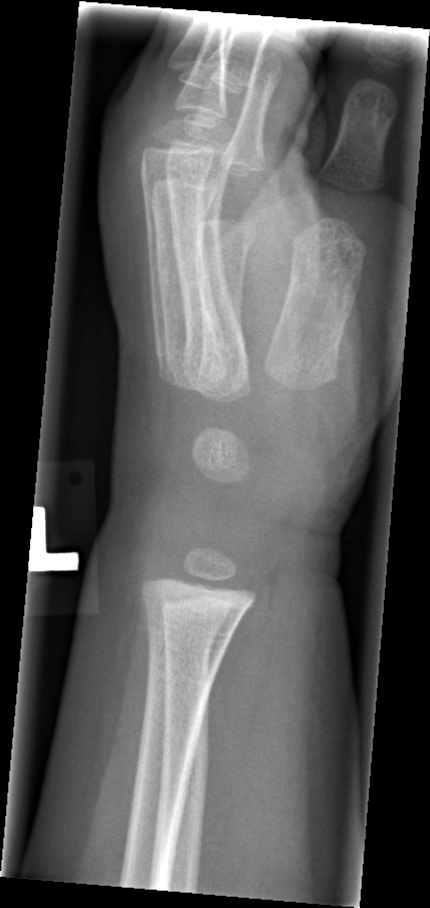
Lateral projection; L wrist radiograph; 2.8y M; Siemens.
{"fracture": "none labeled"}